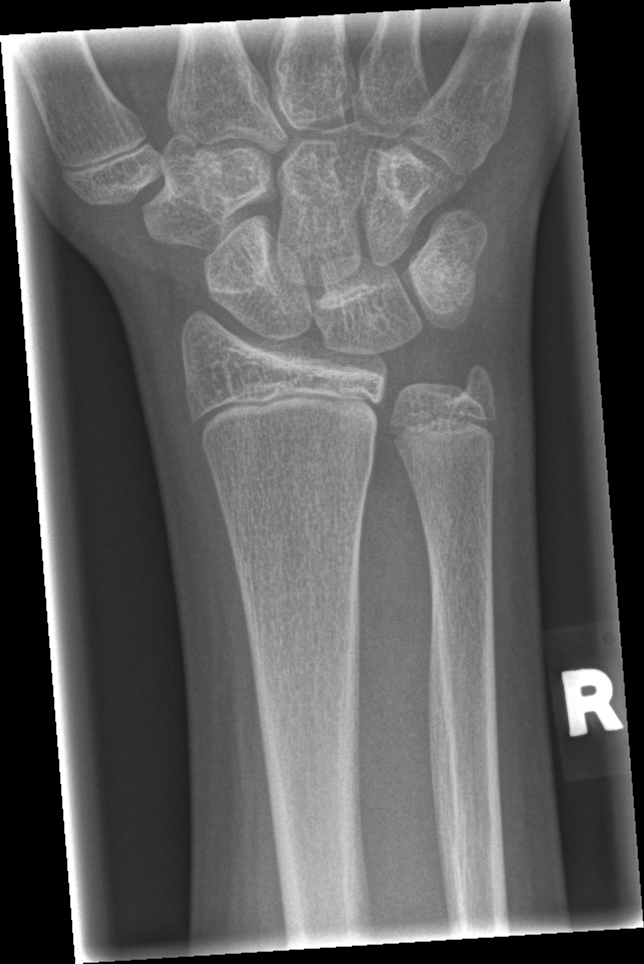
Rt pediatric wrist radiograph, posteroanterior, pediatric patient (girl, age 12.2):
fracture = none labeled